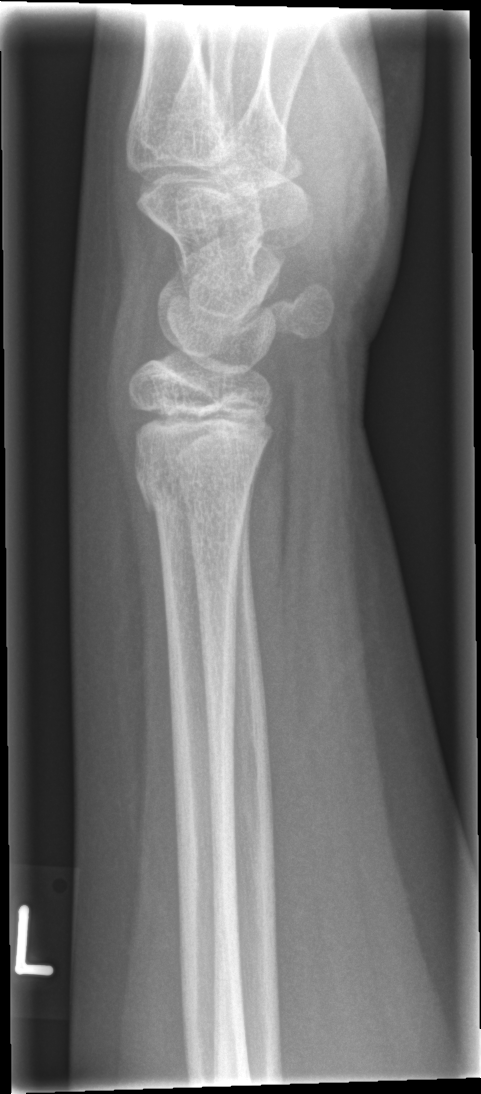 Lateral projection · L plain radiograph of the wrist.
Bone fracture: [130, 458, 252, 530].